Lat | Lt pediatric wrist radiograph | 15.3-year-old girl | detector: Siemens —
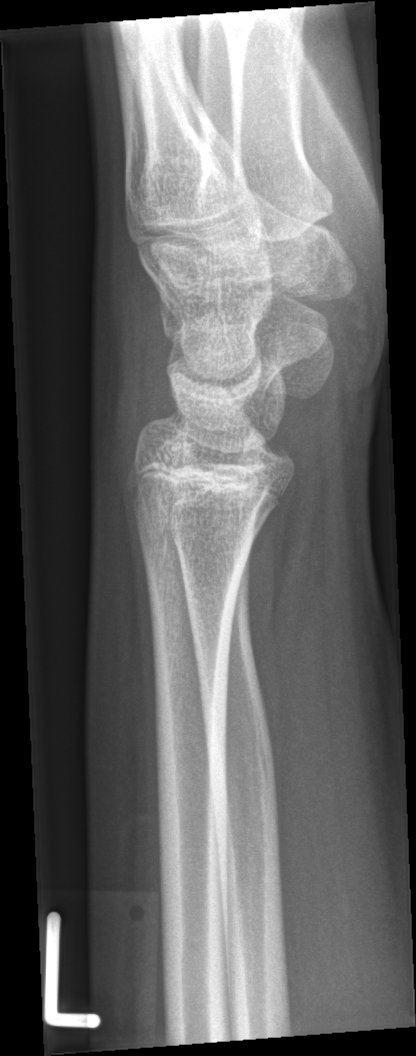 AO/OTA classification: 72B(c).
Fracture present, but no bounding box because it is not clearly seen in this view.